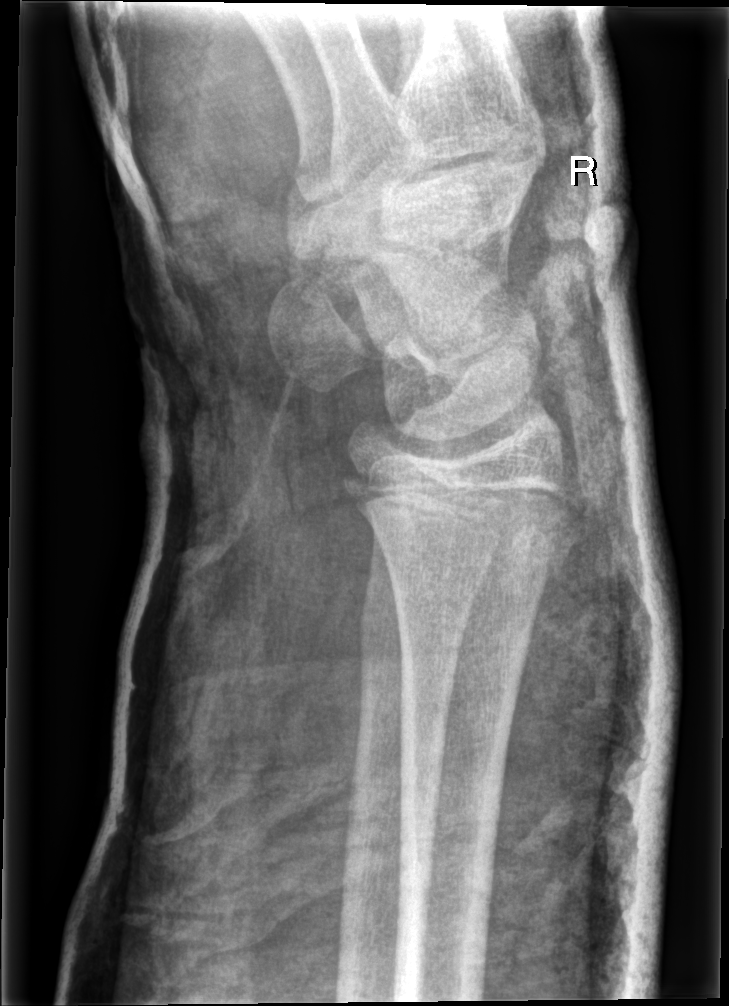

Right wrist XR | lateral projection | 14.6y M | in cast | Siemens —
FINDINGS: (coordinates are [x1, y1, x2, y2] in image pixels) Fracture classified AO/OTA 23r-E/2.1; 23u-E/7. Bone fracture identified at (340, 459, 585, 583).